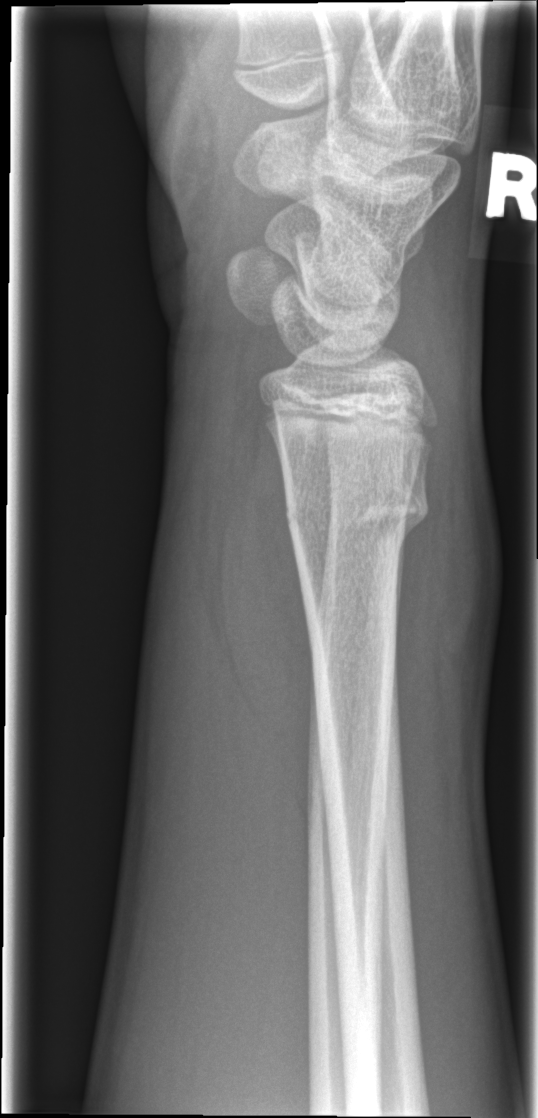

Lateral · R pediatric wrist radiograph · pediatric patient (male, age 15.8) · Siemens.
(pixel coordinates, top-left origin, xyxy)
Q: Any fracture seen?
A: One bone fracture at 283,464,432,545
Q: Pronator fat-pad sign?
A: Pronator quadratus fat-pad sign: 217,432,318,809
Q: AO code?
A: AO code 23r-M/3.1
Q: Is there soft-tissue abnormality?
A: One soft tissue abnormality at 390,416,500,748